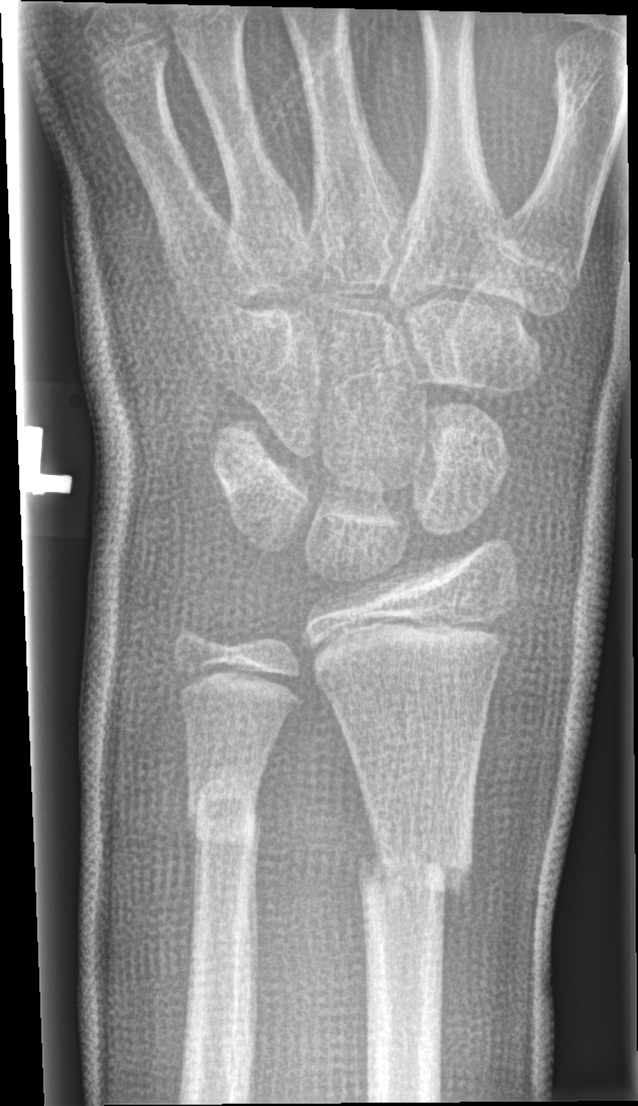

Lt wrist X-ray | posteroanterior | cast in situ.
AO/OTA = 23-M/3.1
fracture = 2 @ bbox(353, 830, 479, 928) bbox(183, 770, 267, 852)